Lat; left wrist X-ray; pediatric patient (girl, age 10.1); 419x990

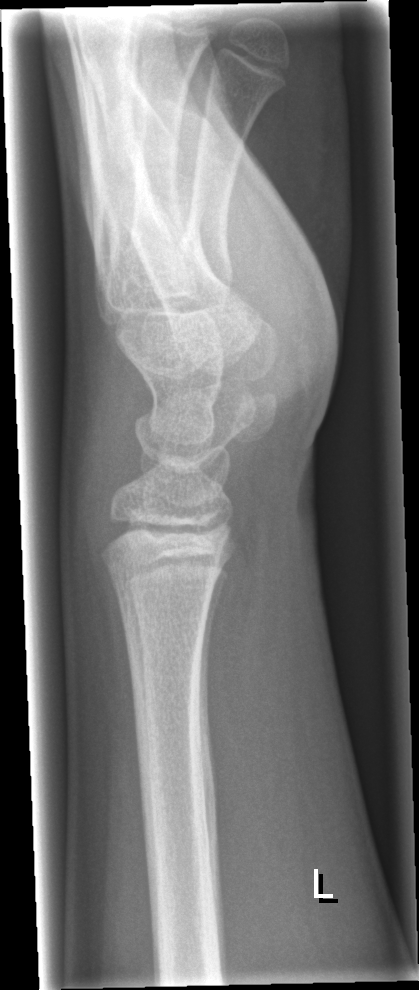
- Fx: none.